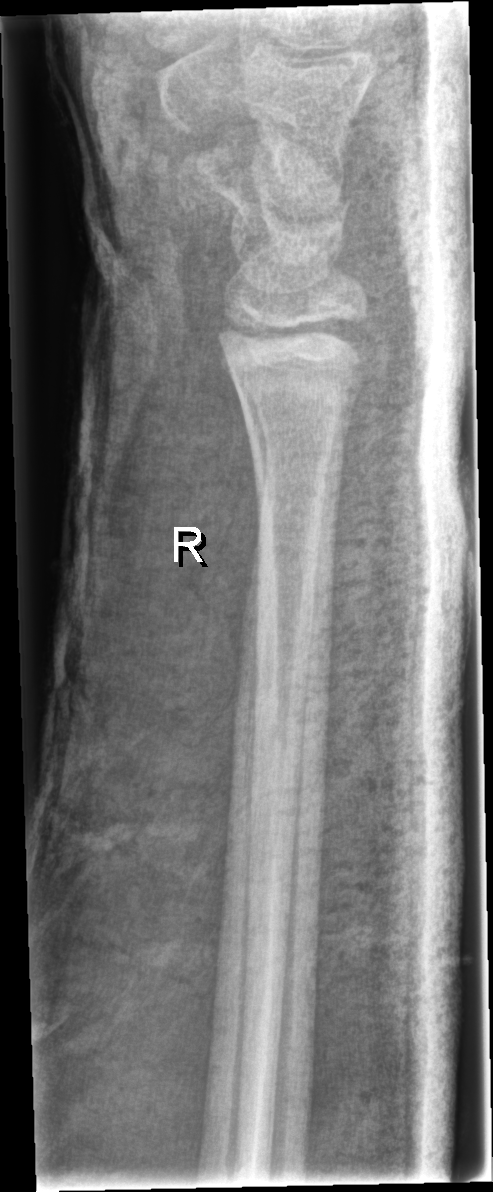

Lateral projection, Rt plain radiograph of the wrist, 12.5-year-old male, subsequent exam, in cast, image size 493x1192.
Fx: 1 @ (211, 306, 373, 377)